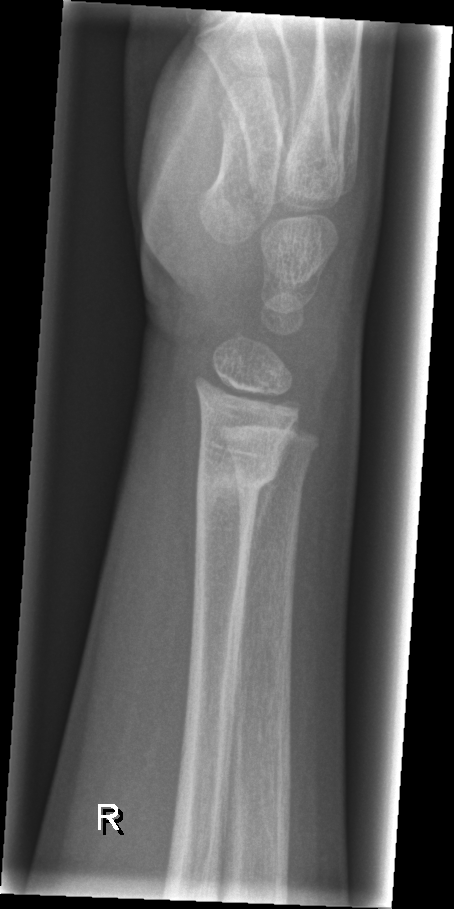
Right plain radiograph of the wrist · lateral projection · pediatric patient (boy, age 5.3) · subsequent exam
(bounding boxes in image-pixel xyxy)
Fx = bbox(193, 453, 285, 510)
Periosteal thickening = bbox(241, 460, 289, 619)